Lat · Lt pediatric wrist radiograph · cast in situ
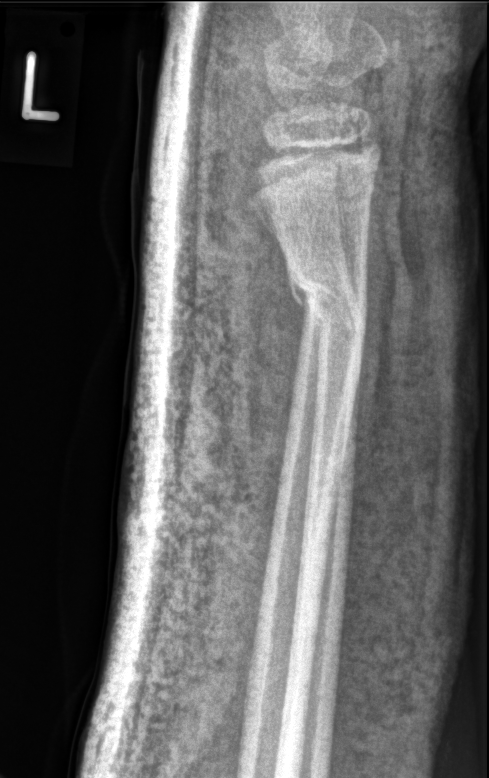
Fx: [x1=286, y1=259, x2=371, y2=344]
AO/OTA: 23r-M/2.1